Right wrist pediatric wrist radiograph · AP · cast in situ
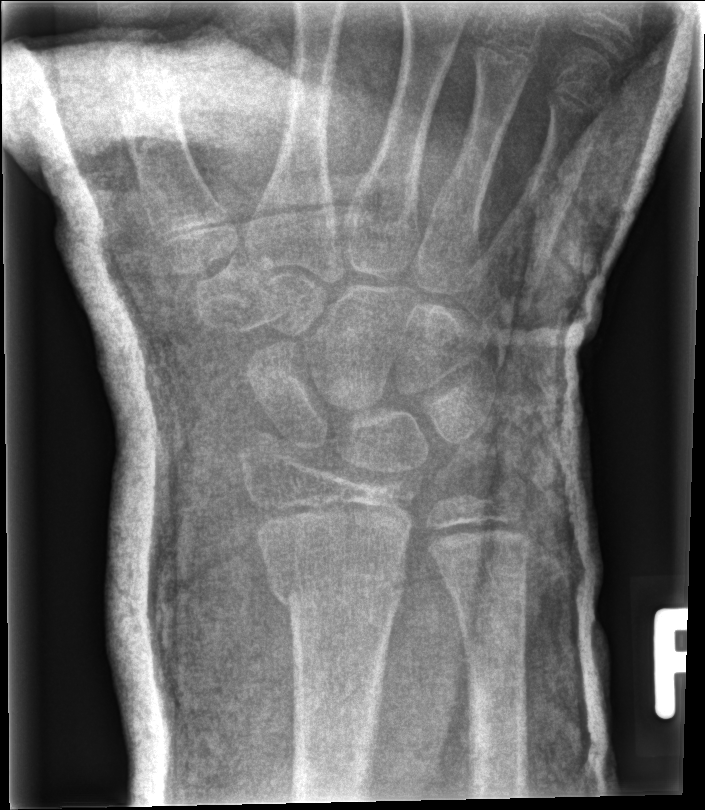 Q: Fracture present?
A: Fracture: (266, 550, 411, 618) (440, 571, 530, 620)
Q: AO code?
A: Fracture classified AO/OTA 23r-M/3.1; 23u-M/2.1